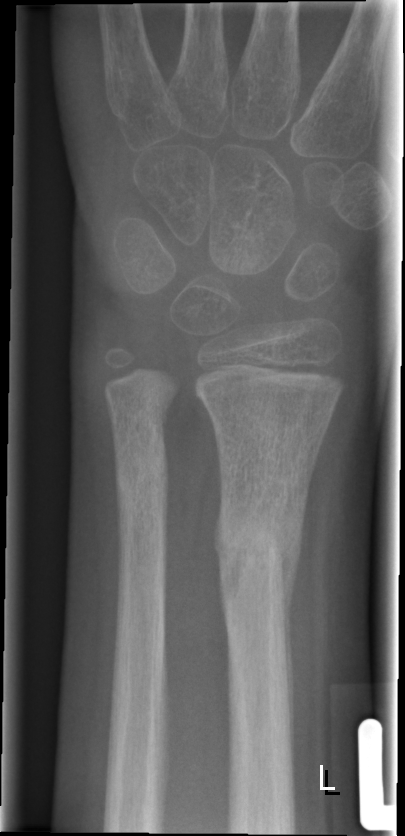
Posteroanterior projection | Lt pediatric wrist radiograph | 7.3y M | subsequent exam | image 58.3 mm wide —
AO/OTA = 23-M/3.1
Fx = 2 @ bbox(210, 497, 306, 590), bbox(109, 443, 171, 506)
osteopenia = present